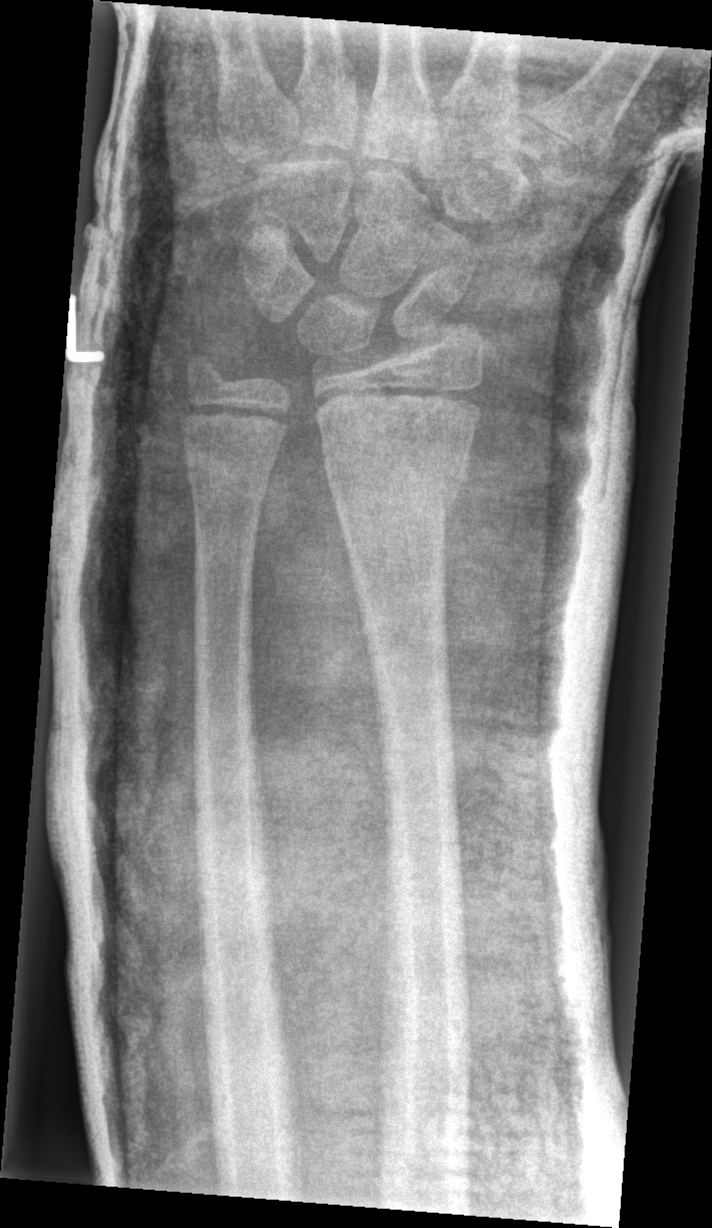 Frontal view, left wrist X-ray, 102.5 mm image width.
# pixel coordinates, top-left origin, xyxy
fracture: 318,426,477,518 | 182,445,273,507